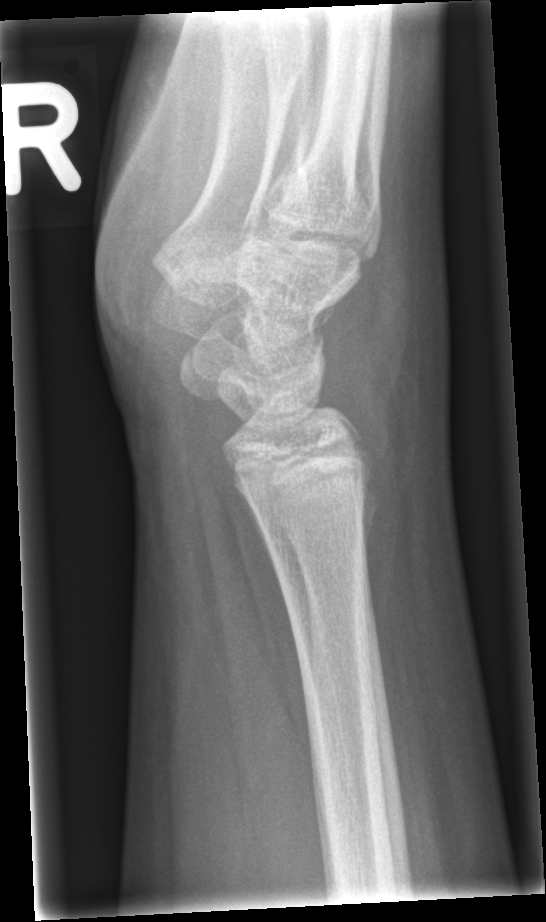

Right wrist plain film | lat | age 13.2 y, male | diagnosis uncertain
FINDINGS — No Fx annotated. One soft-tissue finding at [324, 236, 441, 428].